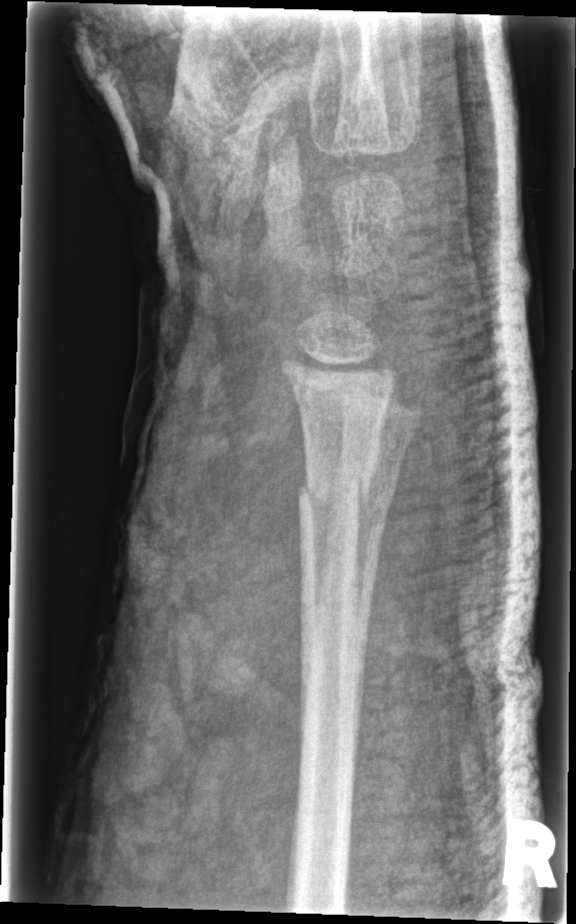
Right wrist X-ray | lateral view | image size 576x924:
Fx: bbox(337, 454, 405, 514) bbox(294, 463, 375, 513).
AO code 23r-M/3.1; 23u-M/2.1.